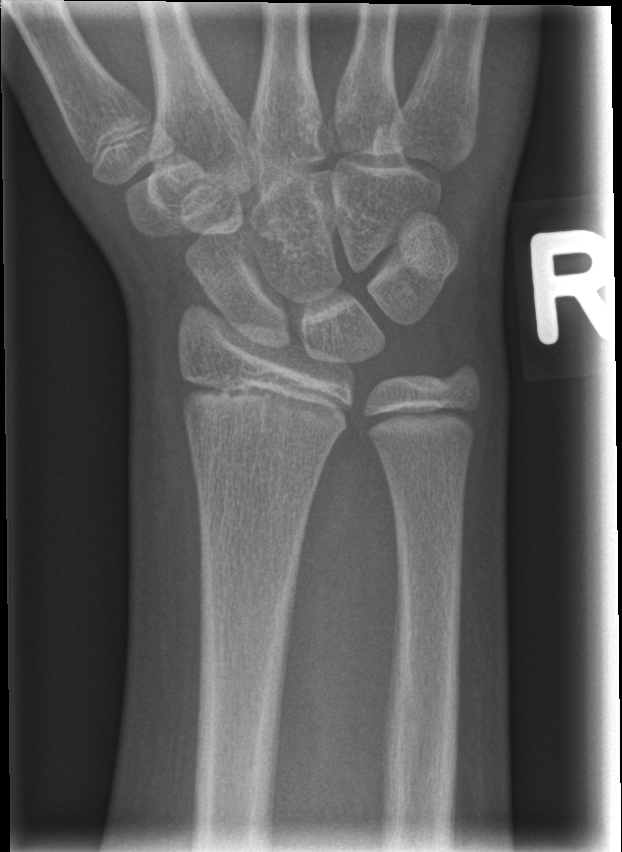

AP projection | right wrist plain film | female, 11.7 yo | index exam —
Fracture: none labeled.